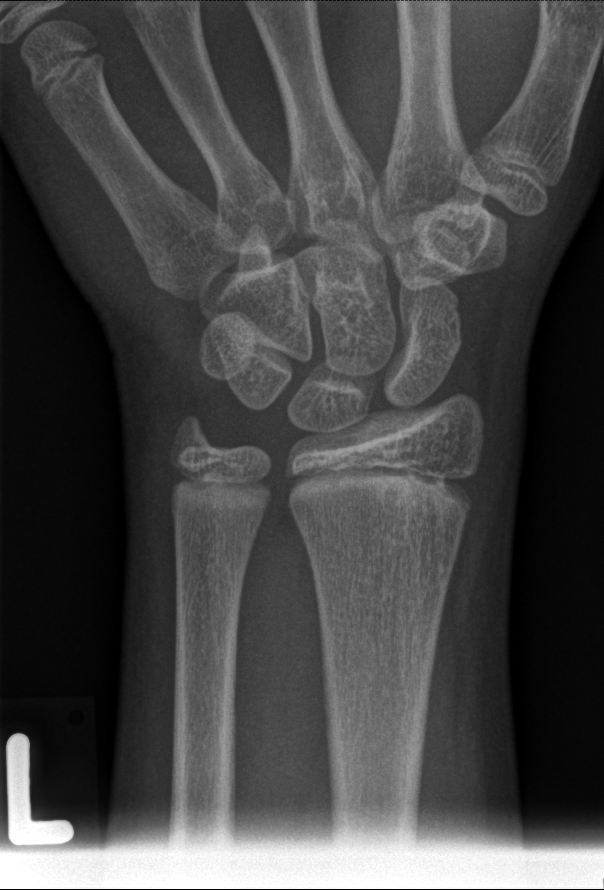 PA projection; left wrist plain film; age 10.3 y, girl; 87.0 mm image width:
Bone fracture = none labeled